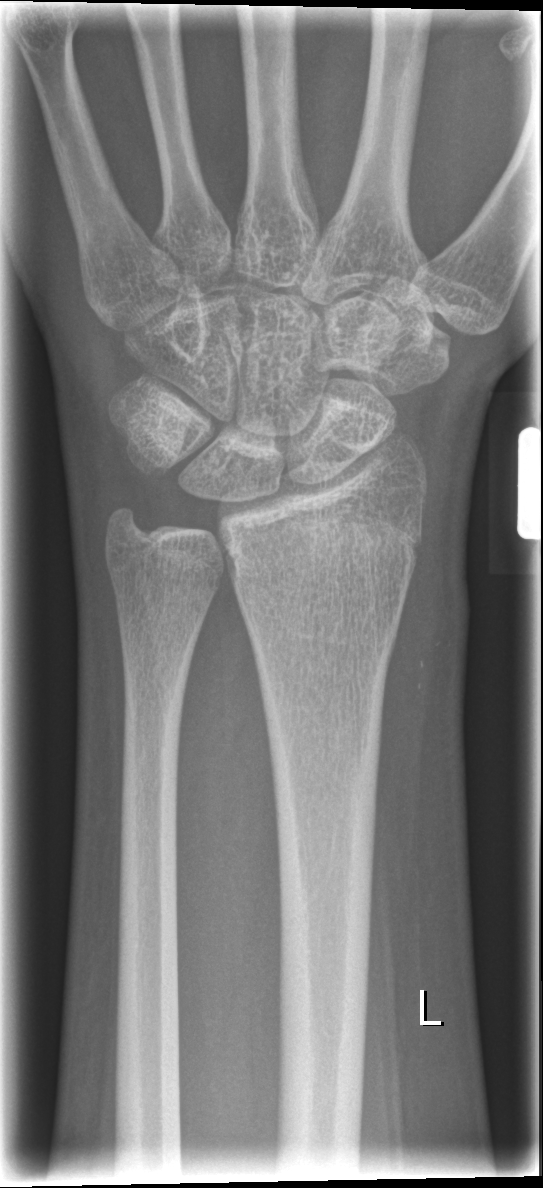 Lt wrist radiograph | frontal projection | age 16.5 y, girl | 543x1188:
Fx = none labeled